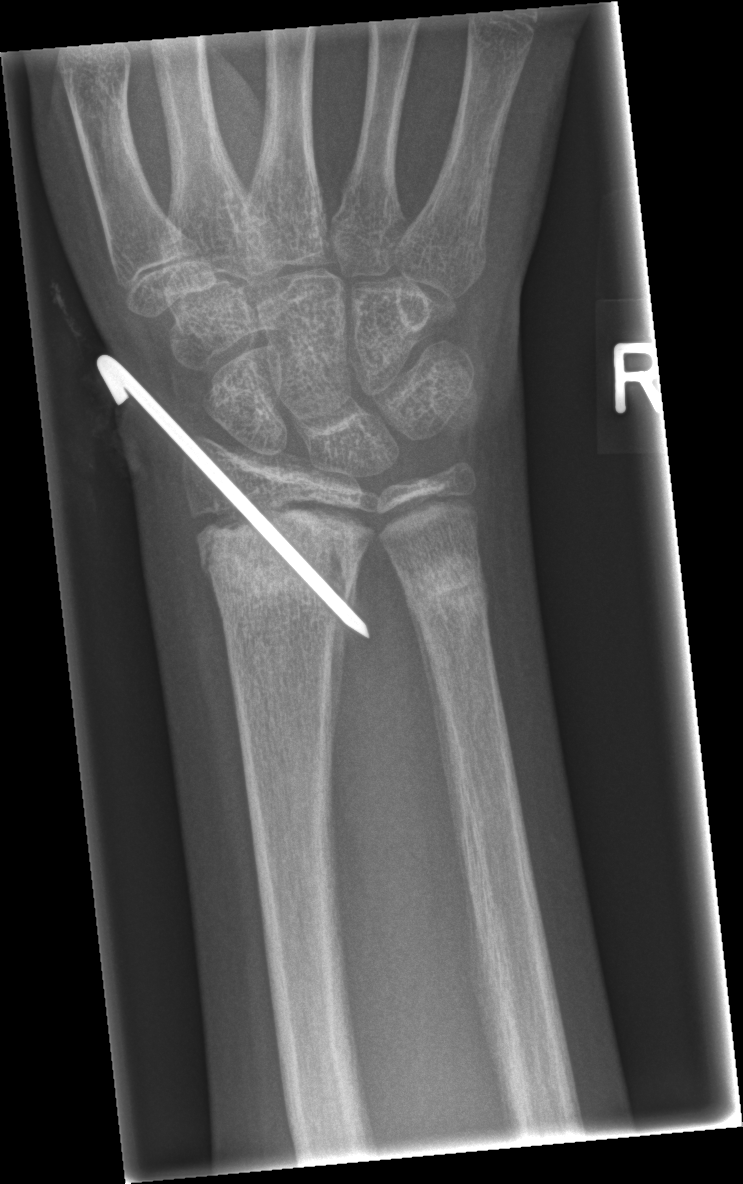 R wrist radiograph | posteroanterior projection | 10.4y F | Siemens | 107.0 mm image width:
Coordinates are [x1, y1, x2, y2] in image pixels.
Two periosteal new bone at 407,594,488,1001 | 327,617,348,772.
AO code 23-E/2.1; 23u-M/2.1.
Bone fractures — 198,532,371,610
  397,551,496,619.
Metal — 92,350,375,643.